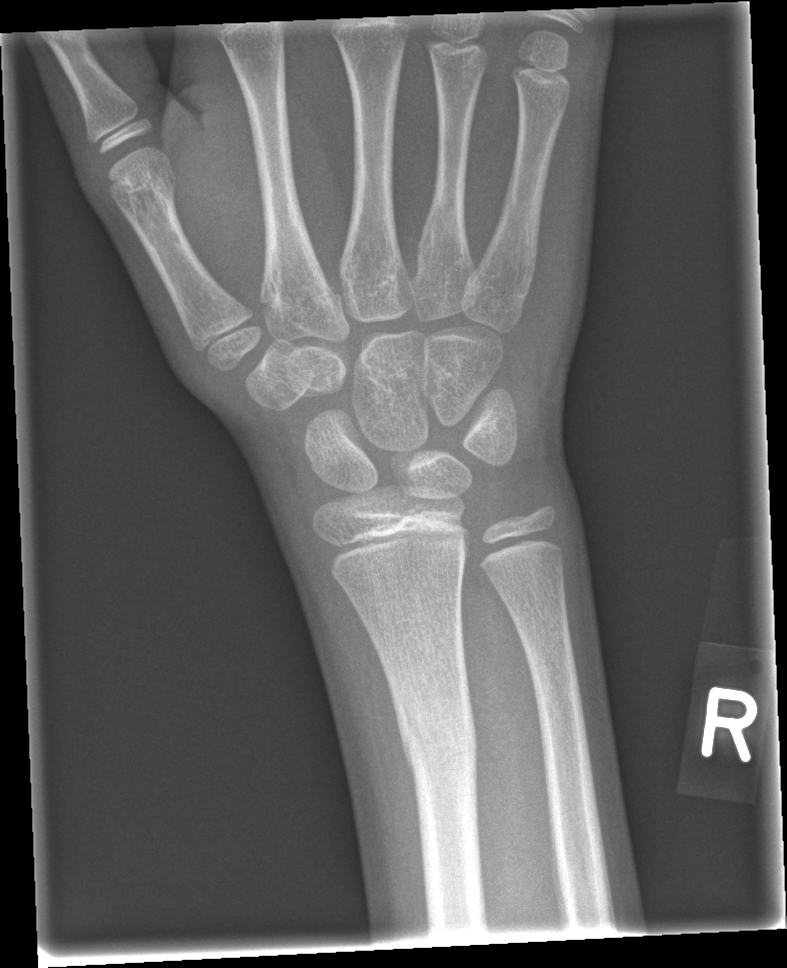
Right wrist radiograph; AP projection
Boxes as x1,y1,x2,y2 (top-left / bottom-right, pixel units).
Fracture classified AO/OTA 22r-D/2.1.
Fx — 390 683 484 787.